L wrist radiograph, lat projection, female, 8.9 yo, follow-up. 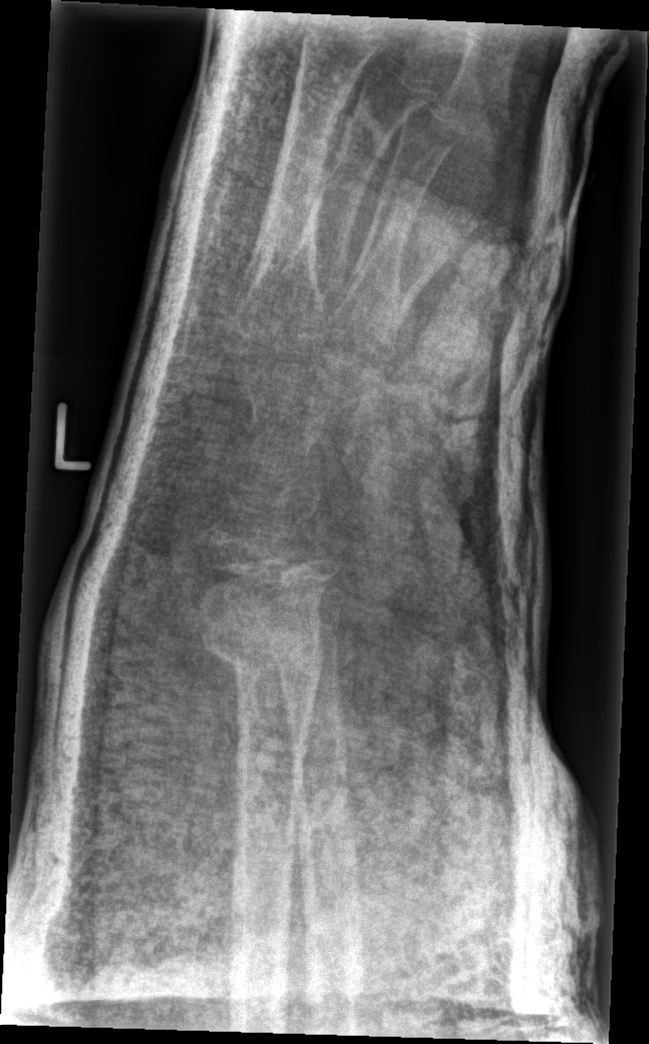 FINDINGS — (boxes as x1,y1,x2,y2 (top-left / bottom-right, pixel units)) Fx: bbox(195, 602, 328, 688).